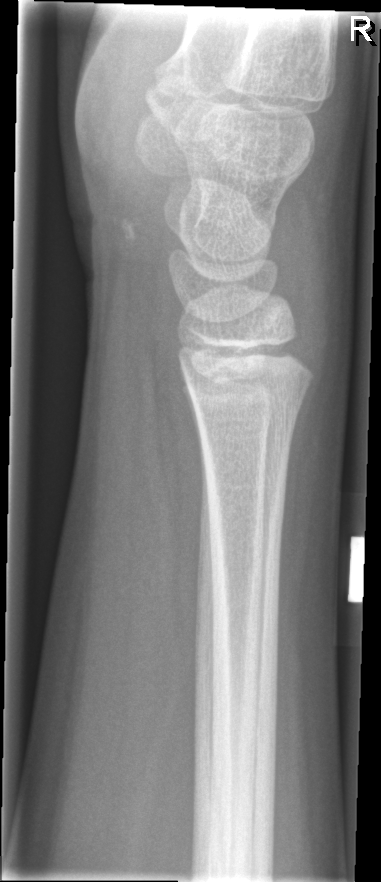 Lateral view, Rt wrist XR, 11.9-year-old male, equivocal findings, acquired on Siemens:
- No Fx annotated.